Posteroanterior projection · left wrist radiograph · image size 515x1296: 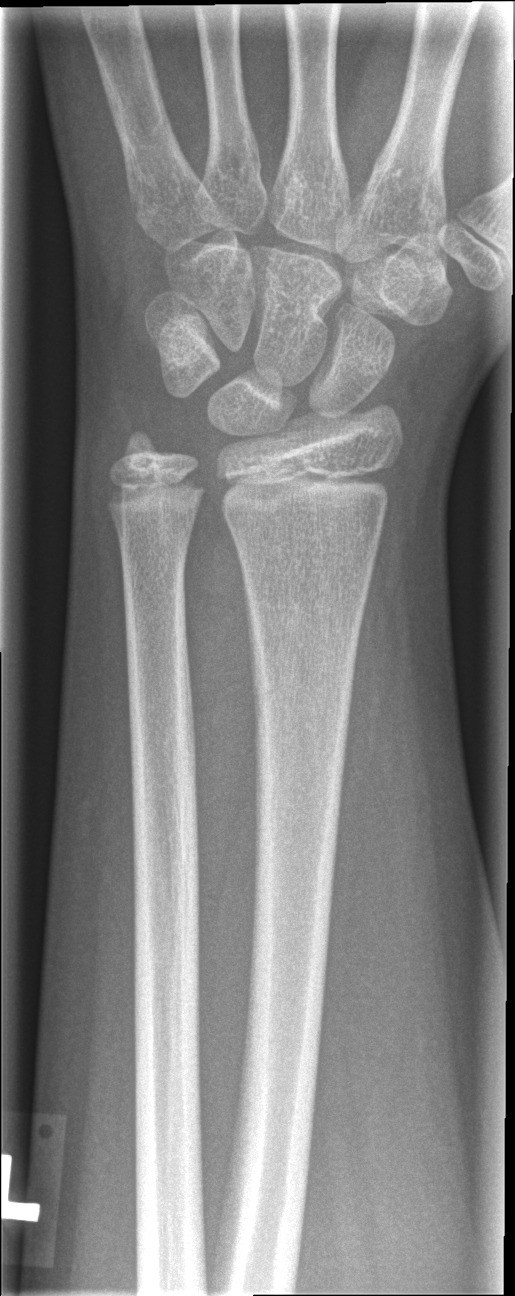 * No fracture labeled.